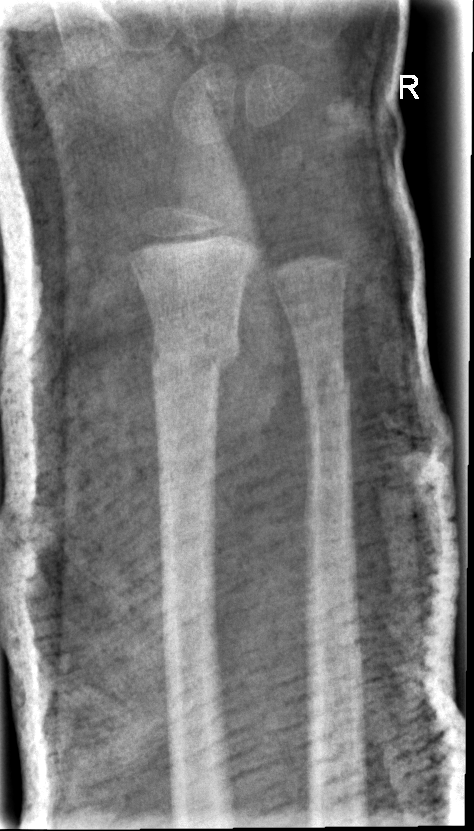

Frontal view · right wrist XR · age 4.3 y, boy · follow-up · 474 x 831 px —
Boxes as x1,y1,x2,y2 (top-left / bottom-right, pixel units). Fracture classified AO/OTA 23-M/3.1. Two fractures at bbox(147, 316, 243, 389) bbox(297, 365, 355, 421).